Left wrist plain radiograph of the wrist, PA view, 17.5-year-old female, image size 689x1216
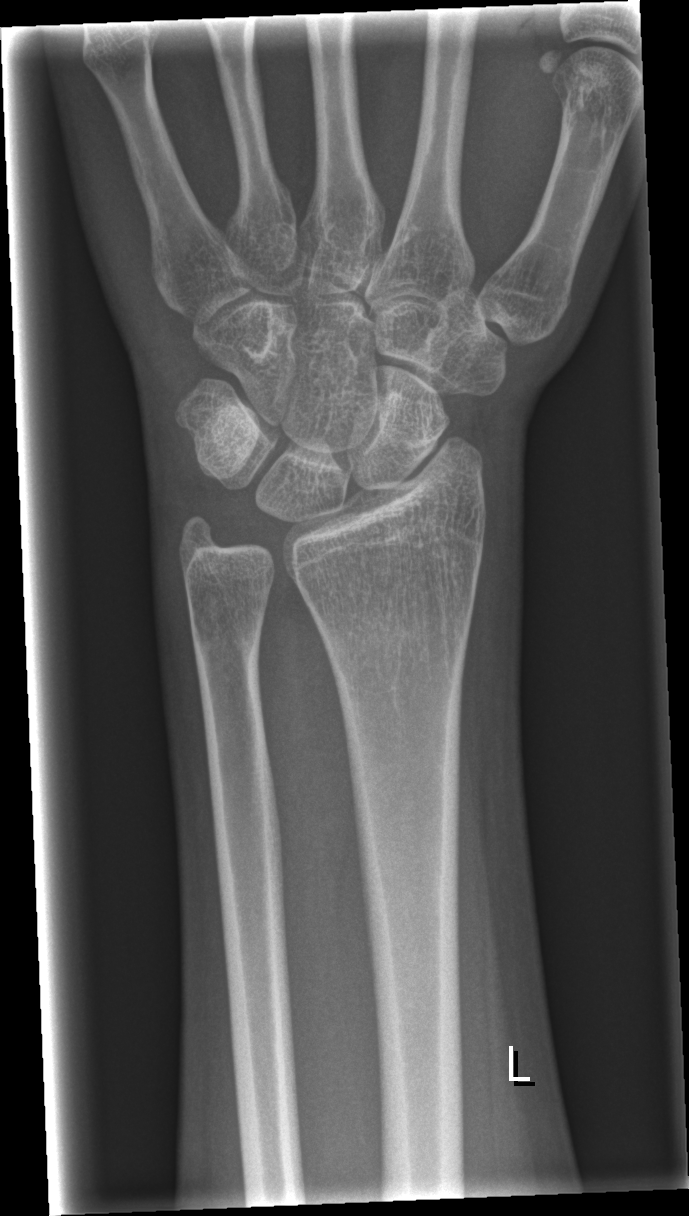 Fx: none labeled